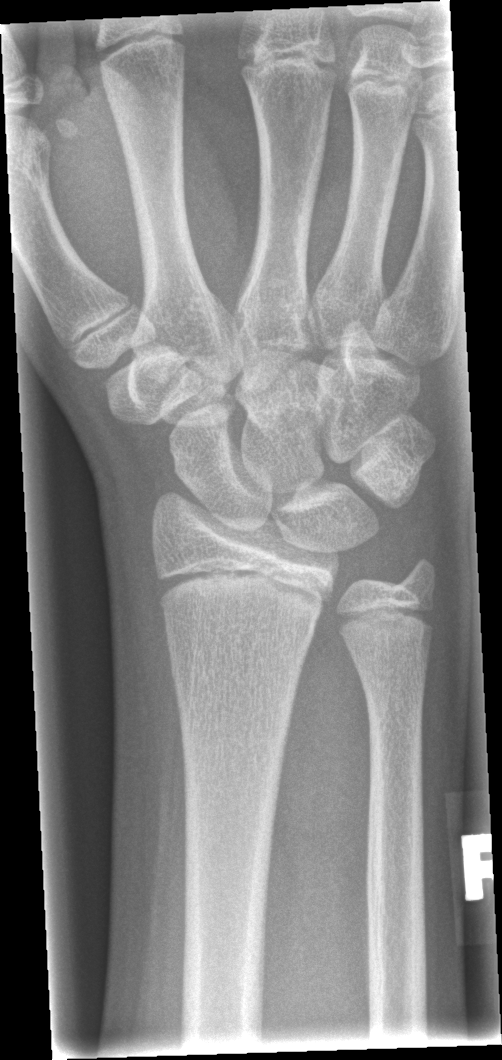 PA/AP; Rt wrist X-ray; Siemens —
• No fracture bounding box.